Rt plain radiograph of the wrist, lateral view, cast present, Siemens, 612x1520

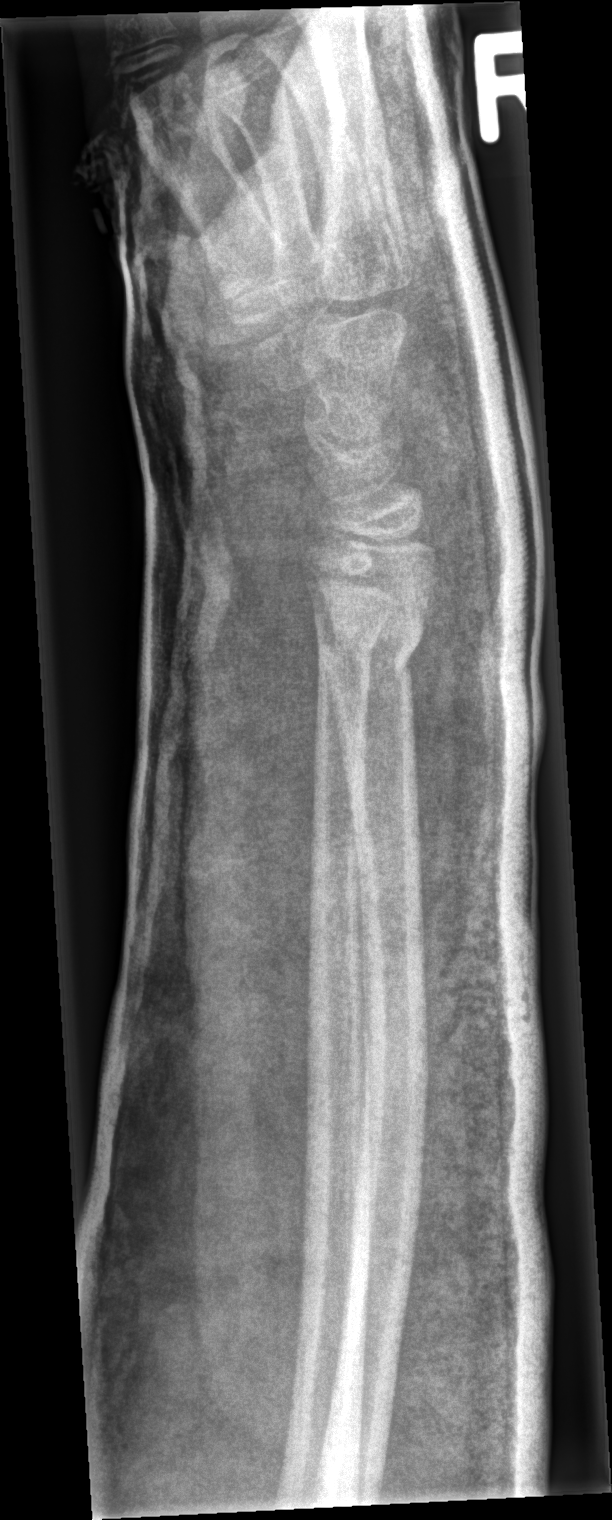

{
  "_coords": "pixel coordinates, top-left origin, xyxy",
  "fracture": "1 @ 313 611 425 689",
  "ao": "23r-M/3.1; 23u-M/2.1"
}